PA view; L wrist X-ray; 9.6y M; follow-up study; cast in situ 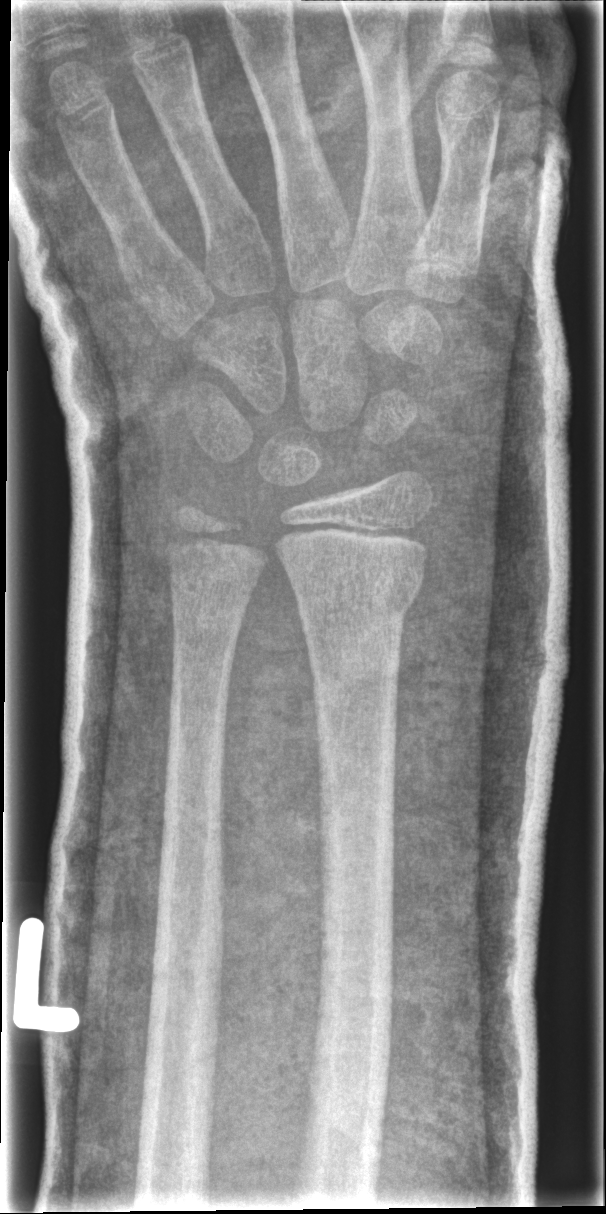

Fx: 1 @ 288 561 427 632
AO/OTA: 23r-M/2.1